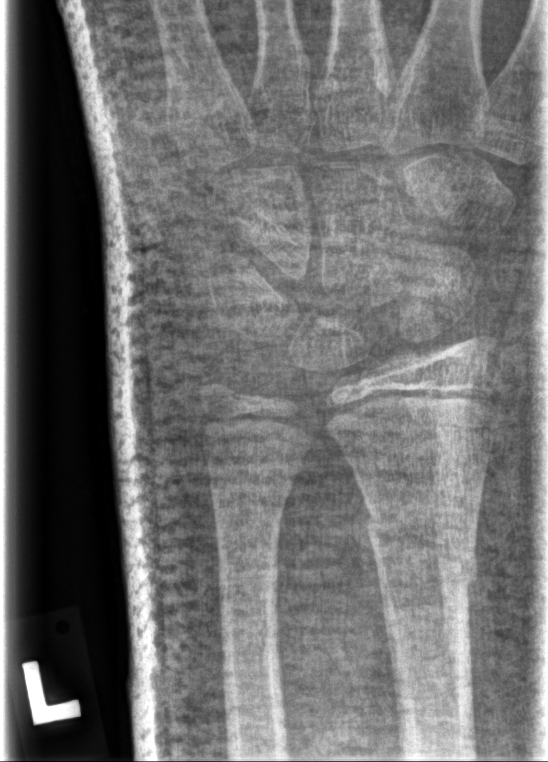
PA view, Lt plain radiograph of the wrist, imaged through cast, acquired on Siemens, 78.9 mm image width, image size 548x762.
fracture: [x1=356, y1=505, x2=480, y2=590]